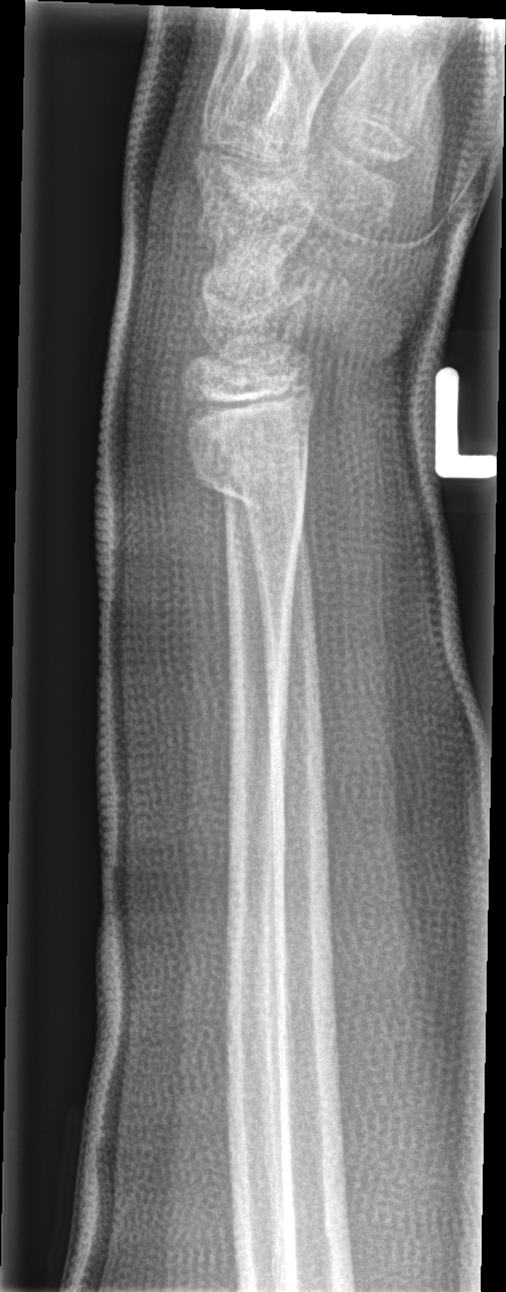
Left wrist pediatric wrist radiograph; 11.7-year-old girl; subsequent exam —
AO code 23-M/2.1. One fracture at [x1=190, y1=456, x2=311, y2=533].